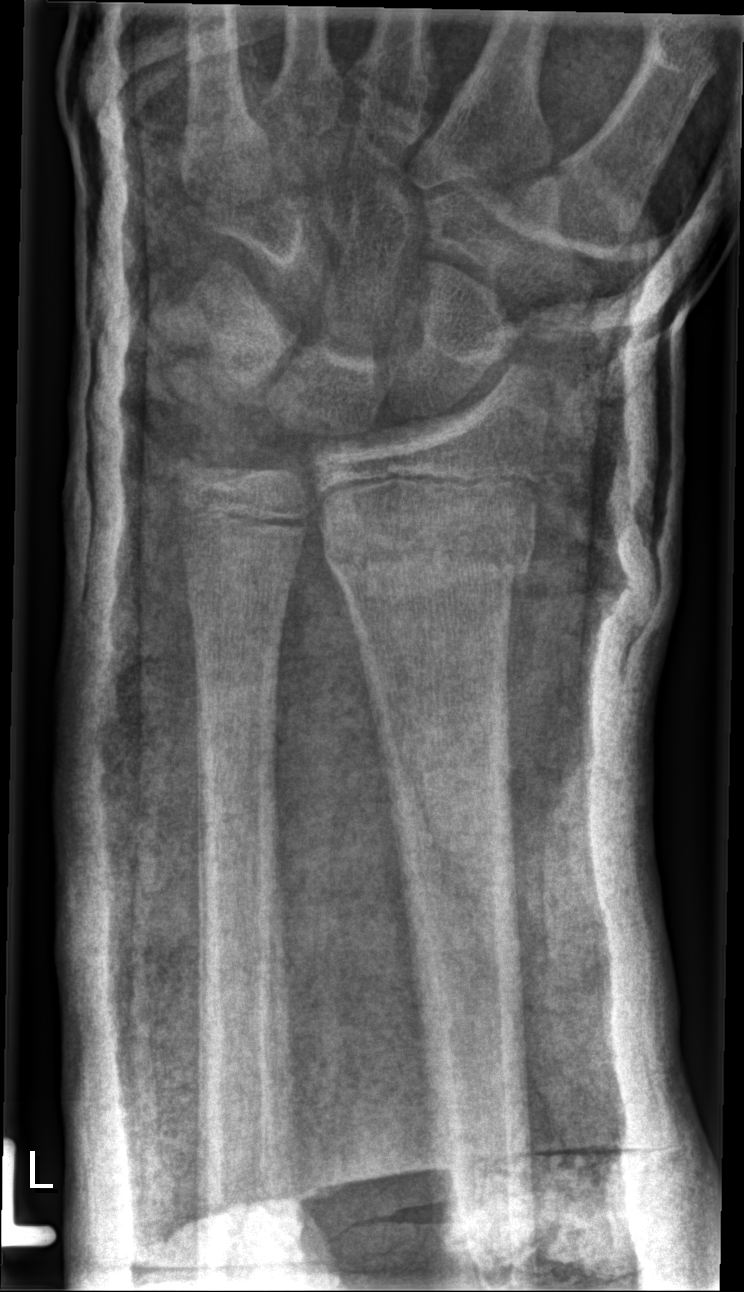

Lt wrist X-ray · frontal view · follow-up · detector: Siemens · image 107.1 mm wide · 744 by 1292 pixels.
FINDINGS: One fracture at bbox(320, 521, 538, 597).